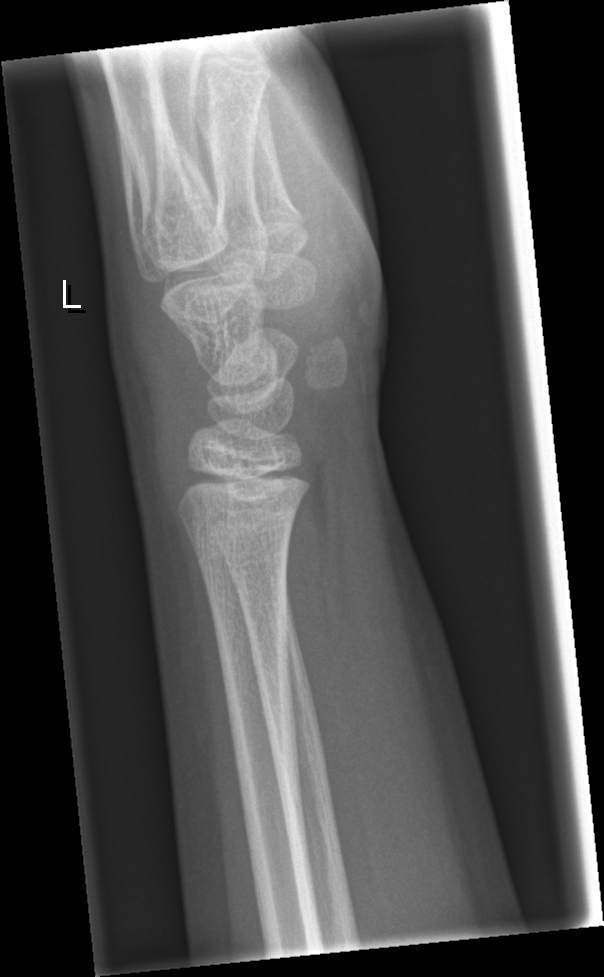
Lateral view; Lt wrist X-ray; acquired on Siemens:
Findings: Fx: none.